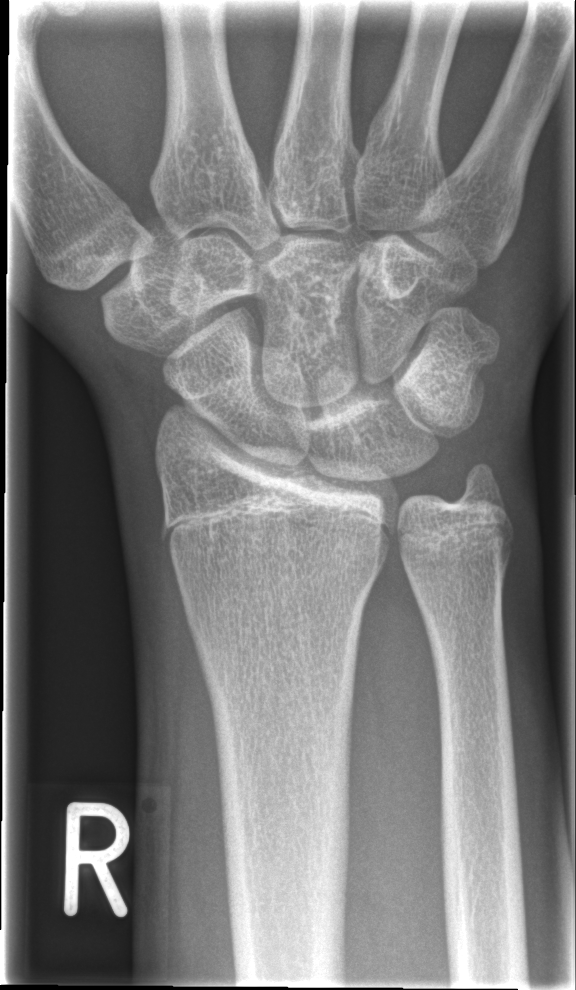 PA view | Rt pediatric wrist radiograph | boy, 16.1 yo | 576x990 —
* No Fx annotated.